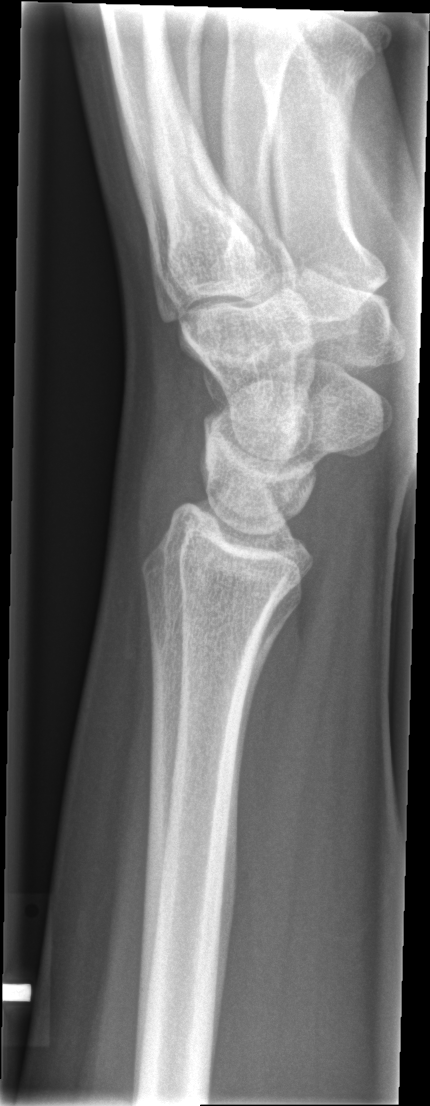 Lat view, left plain radiograph of the wrist.
No fracture annotation.